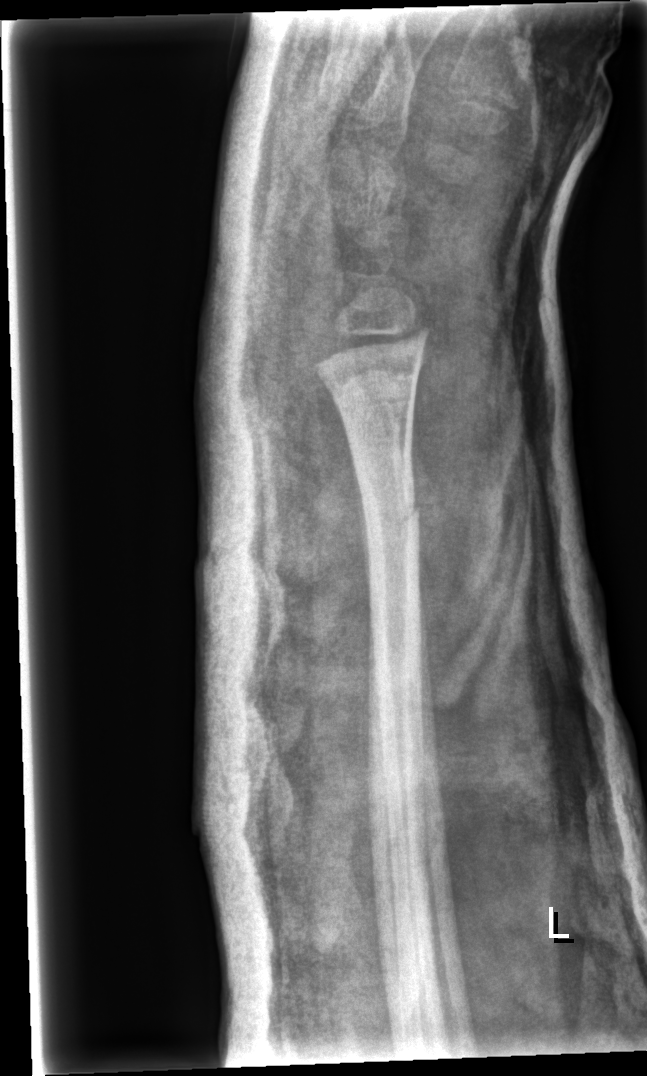 Lat · left plain radiograph of the wrist · age 5.5 y, boy · 647x1076.
(bounding boxes in image-pixel xyxy)
Q: Any fracture seen?
A: Bone fracture — 356 485 426 559